R wrist XR | lateral | image width 72.4 mm | 503x924.

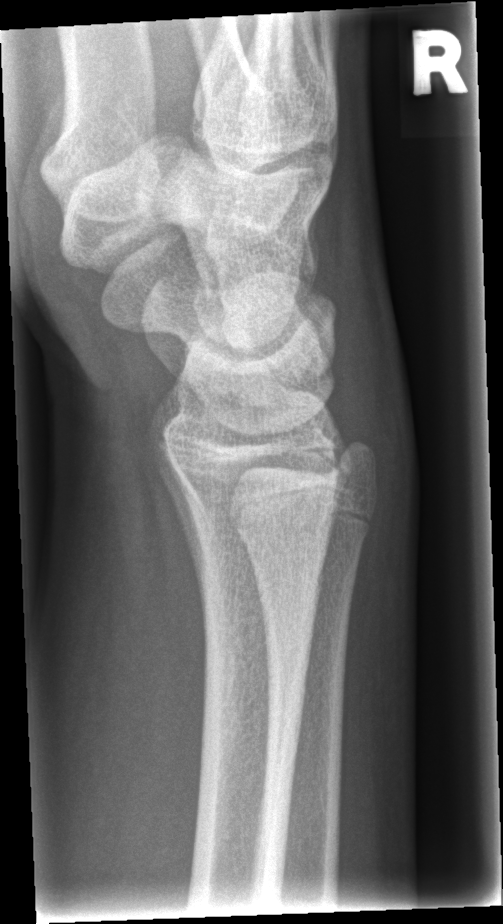 No Fx annotated.